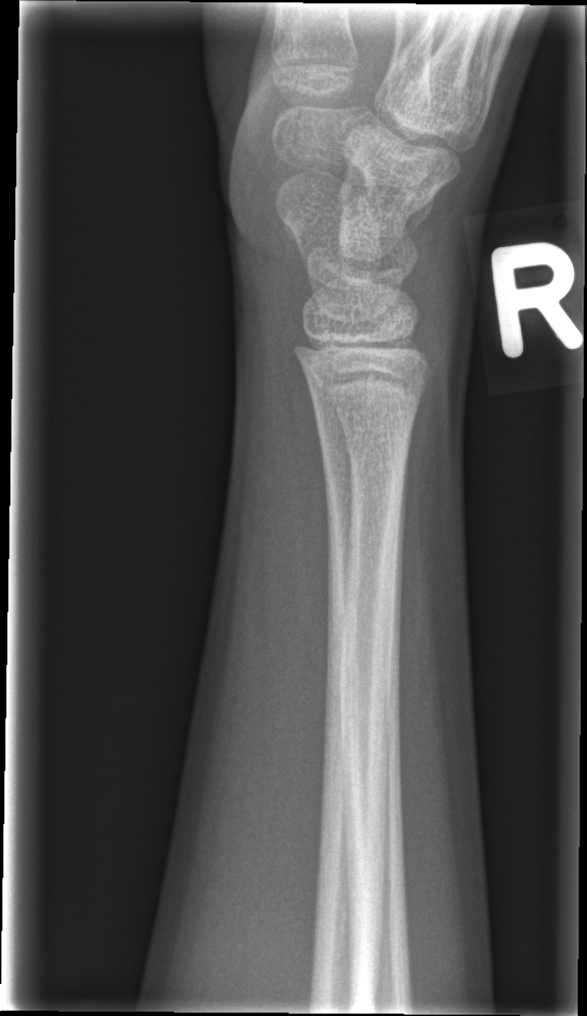 Lat view, right wrist X-ray, presentation radiograph, image width 84.5 mm.
Q: Fracture present?
A: No fracture annotation